Left wrist radiograph, lat projection, age 15.2 y, boy — 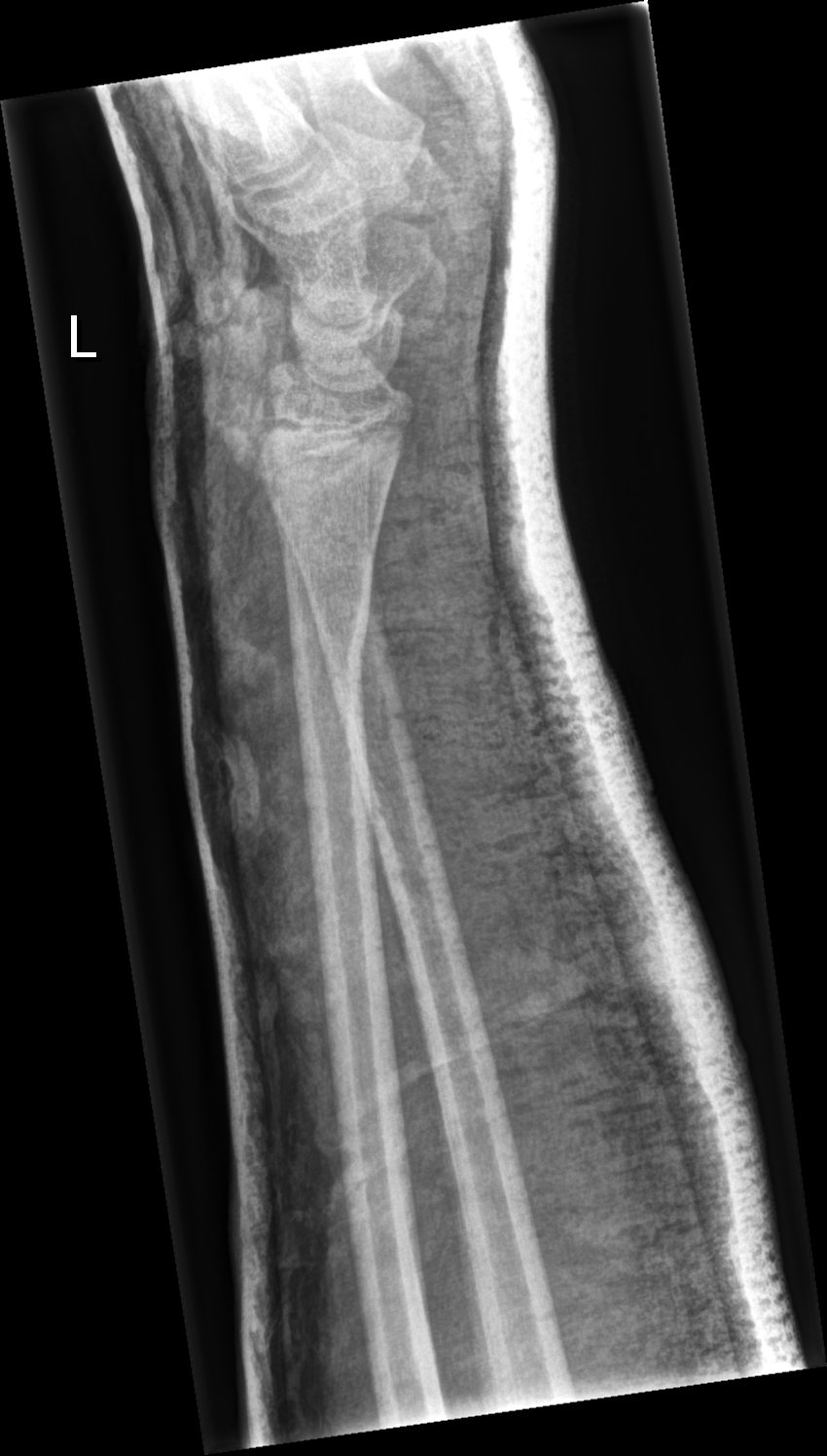
Q: AO code?
A: Fracture classified AO/OTA 23-M/2.1
Q: Is there a fracture?
A: Bone fracture: (285, 597, 376, 726)